Posteroanterior projection, R plain radiograph of the wrist, pediatric patient (male, age 10.3), follow-up, acquired on Siemens. 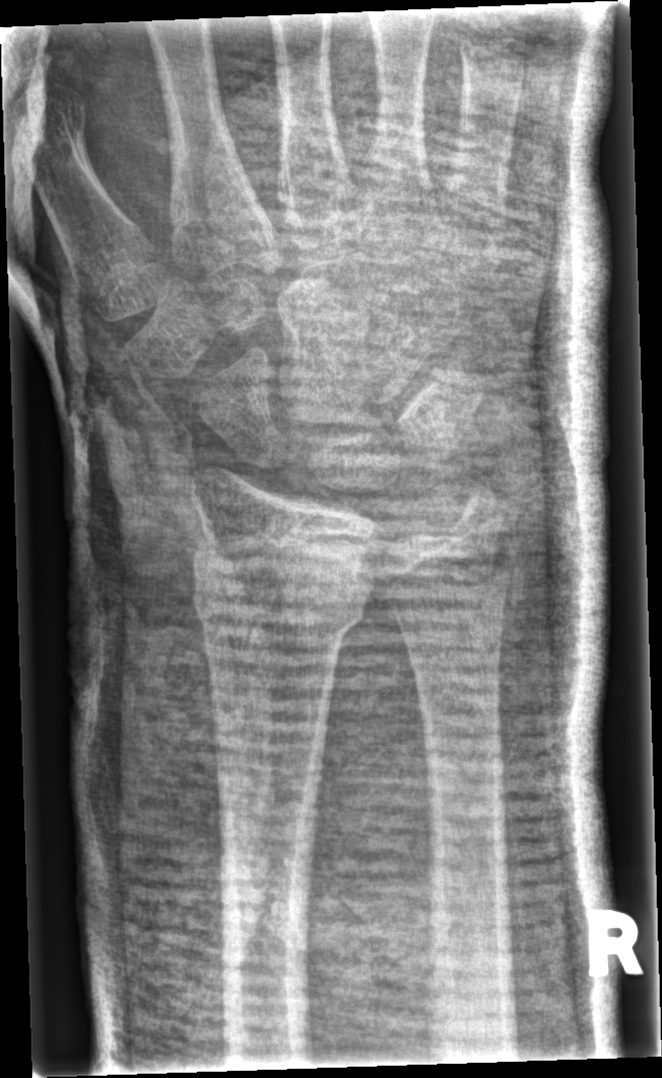
Fracture identified at 188 542 372 645
  439 483 505 545.